Lateral view · Rt pediatric wrist radiograph · pediatric patient (girl, age 4.6) · initial study:

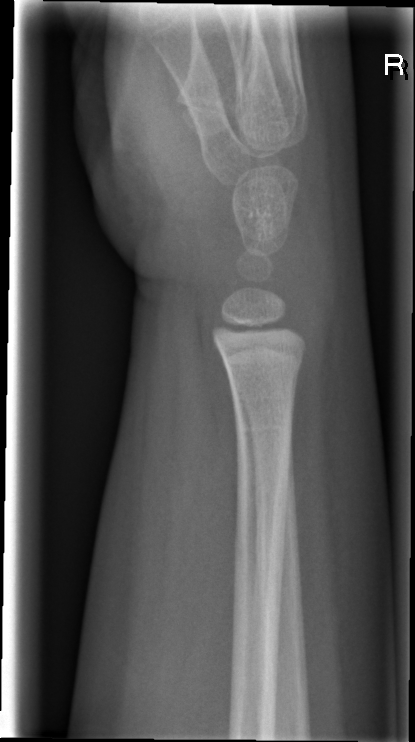

{"fracture": "none labeled"}